Lateral projection, left pediatric wrist radiograph:
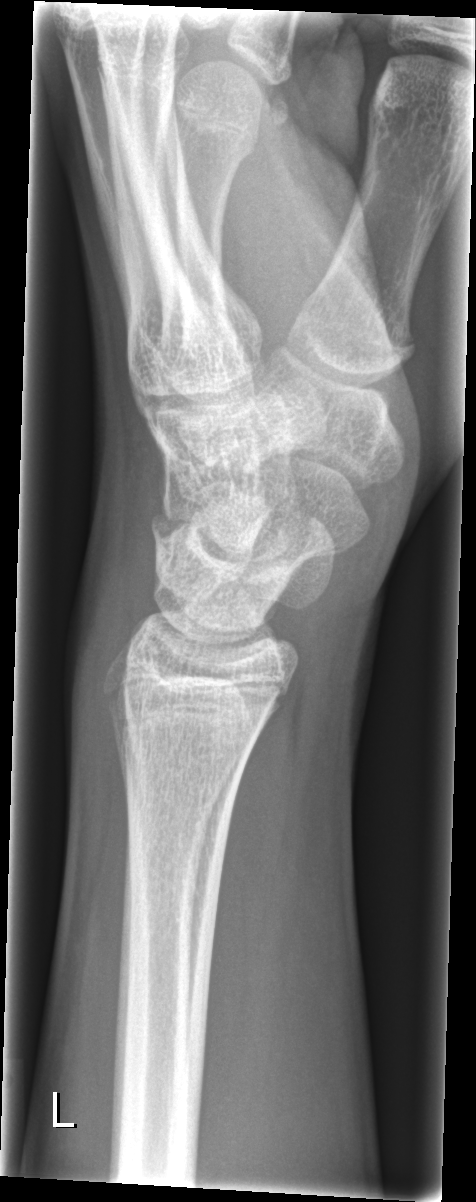 No fracture labeled.